Frontal projection; right pediatric wrist radiograph; age 10.7 y, female

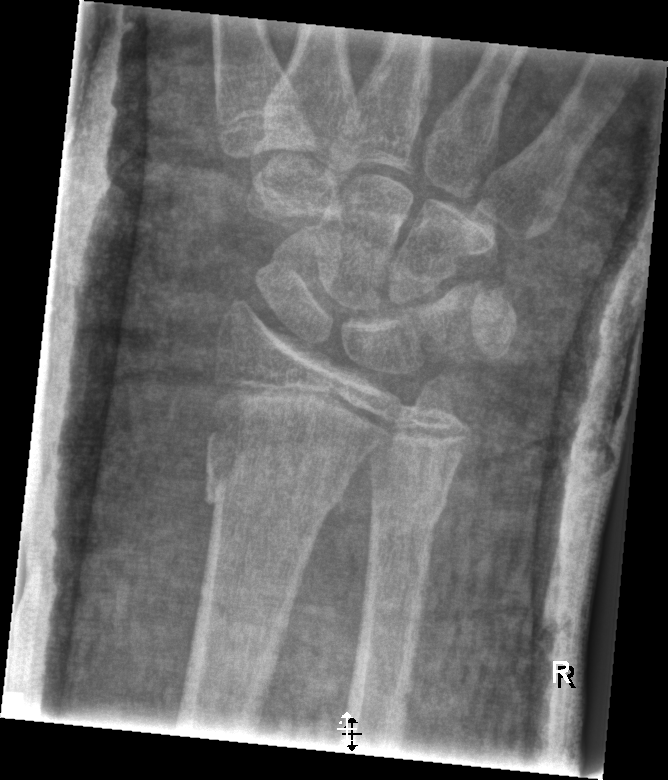

bone fracture = 2 @ <202,456>-<351,519> <367,479>-<449,530>
AO classification = 23r-M/3.1; 23u-M/2.1; 23u-E/7